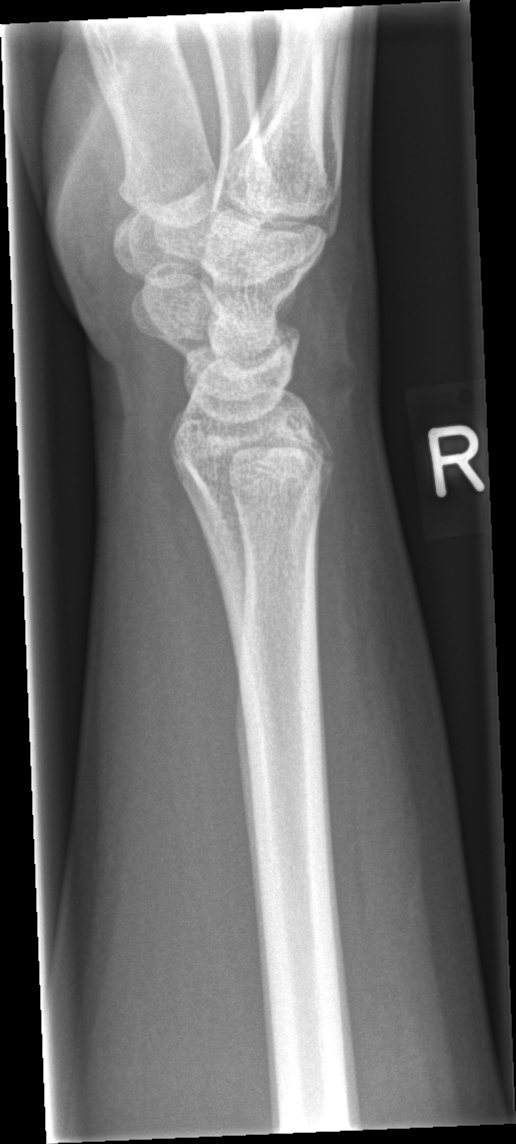

Right wrist X-ray | lat | 74.3 mm image width.
(boxes as x1,y1,x2,y2 (top-left / bottom-right, pixel units))
Fx: (left=188, top=468, right=337, bottom=550)
AO/OTA: 23r-M/2.1